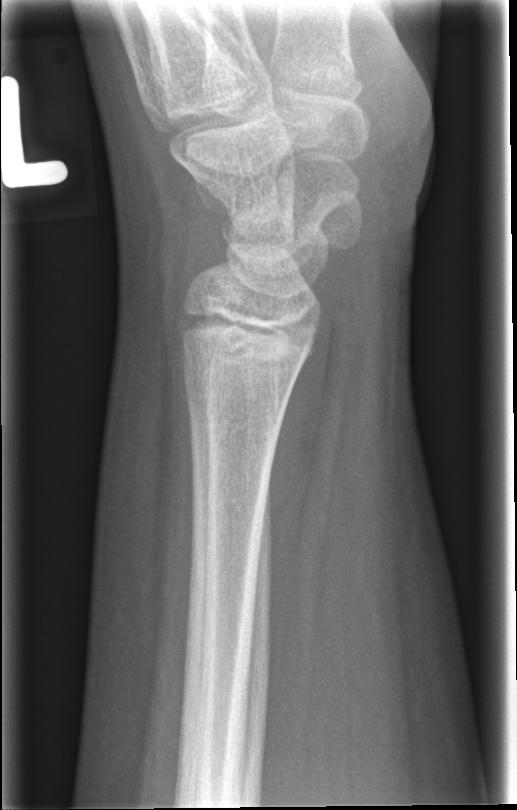 Left wrist XR · lateral view · 11.4y F · image size 517x810.
No Fx annotated.